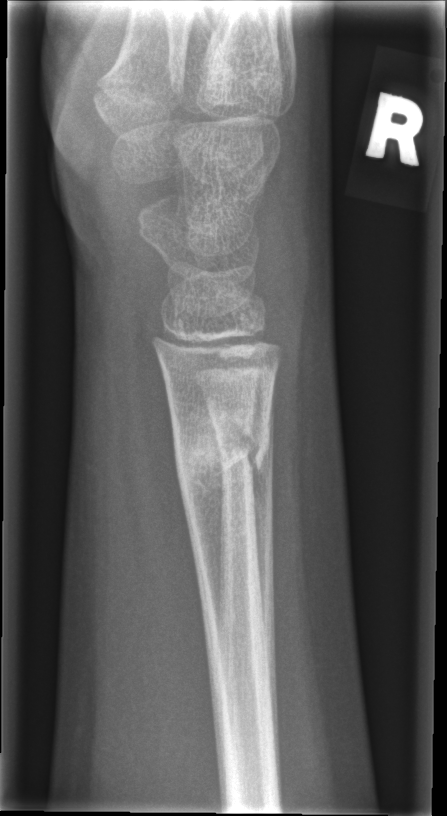
Right wrist plain film, lat view, age 8.6 y, boy, index exam —
(pixel coordinates, top-left origin, xyxy)
Bone fracture: 1 @ 167,407,274,499
AO code: 23r-M/2.1